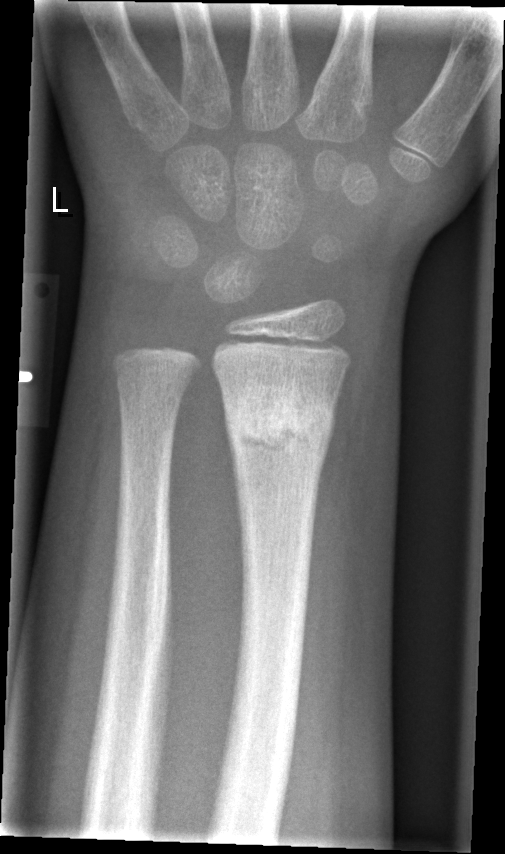
L pediatric wrist radiograph, posteroanterior view, 6.5y F, follow-up —
osteopenia = present
fracture = 1 @ (221, 371, 338, 469)